PA projection · right wrist plain film · pediatric patient (boy, age 14.2) · imaged through cast · Siemens · 622x861:
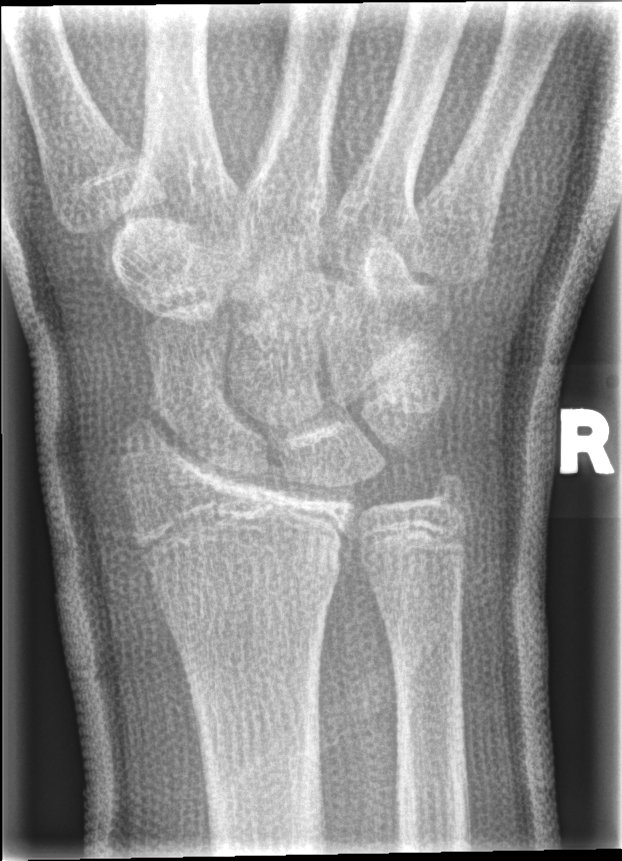
FINDINGS — (pixel coordinates, top-left origin, xyxy) AO/OTA classification: 23r-E/7. Fx identified at (left=111, top=410, right=218, bottom=472).